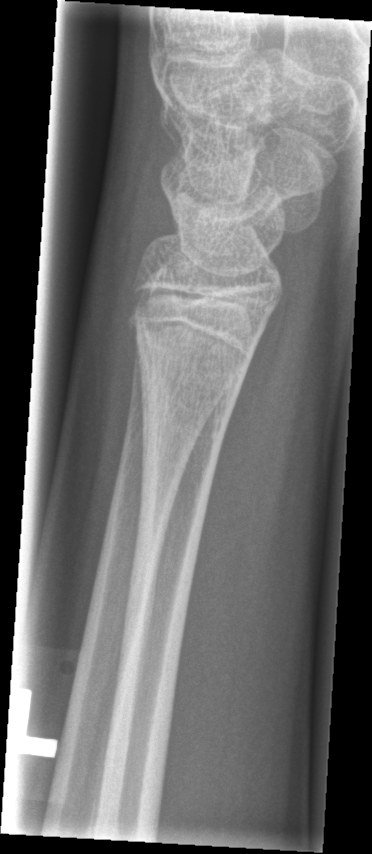 Lat view; Lt wrist plain film; pediatric patient (girl, age 13.3); image width 53.6 mm
(pixel coordinates, top-left origin, xyxy)
Fracture: [x1=131, y1=323, x2=252, y2=425]